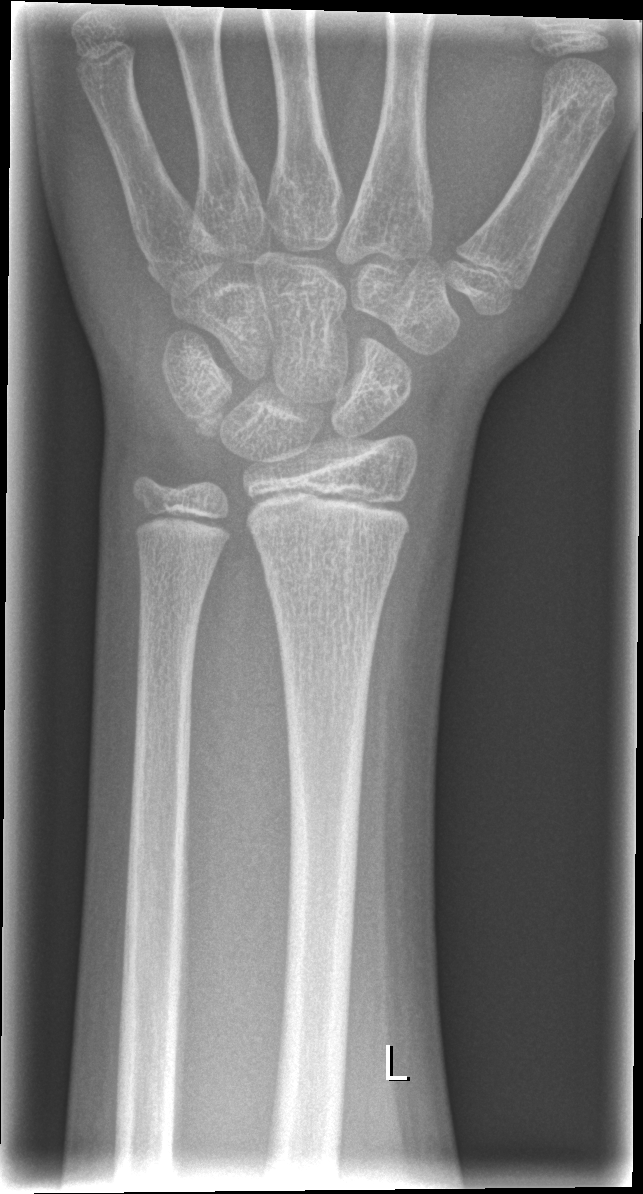
PA/AP view | left plain radiograph of the wrist | age 11.3 y, male —
FINDINGS: Bone fracture identified at 258,539,404,597.